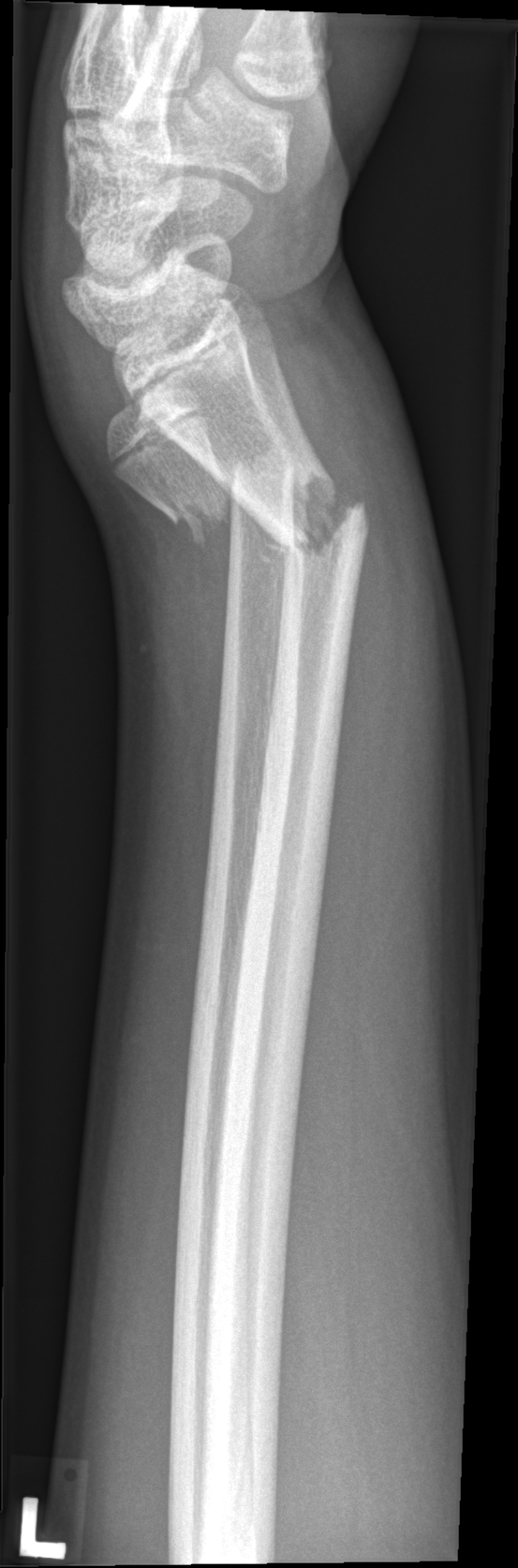

Lat projection · left wrist plain radiograph of the wrist · 16.7-year-old male · acquired on Siemens:
Fx: 164,442,288,540
  264,460,370,562